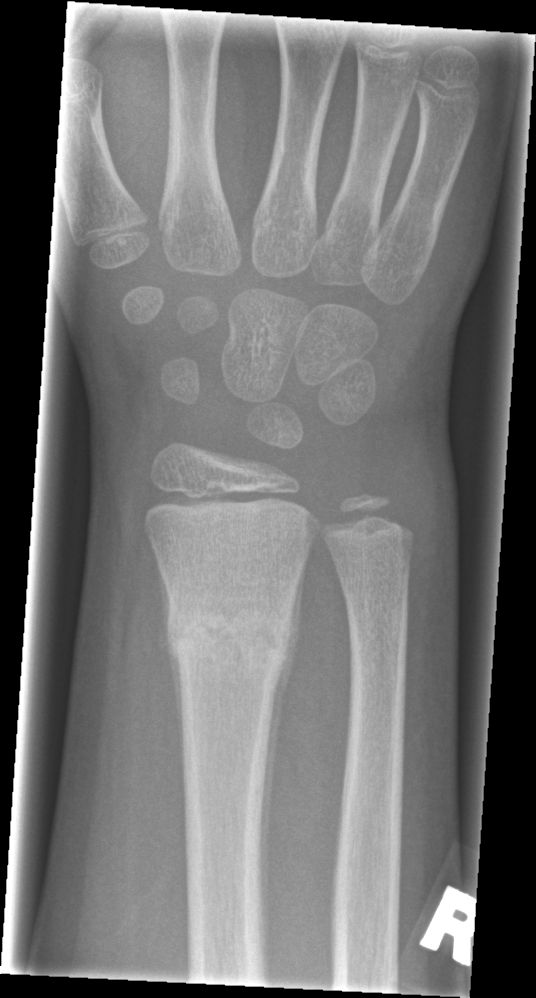 PA, R wrist X-ray, 8-year-old male:
(pixel coordinates, top-left origin, xyxy)
bone fracture: 1 @ [160, 592, 294, 681]
periosteal thickening: 2 @ [260, 555, 307, 948], [158, 560, 185, 770]